Lat projection, Rt pediatric wrist radiograph, age 4.4 y, girl, initial study —
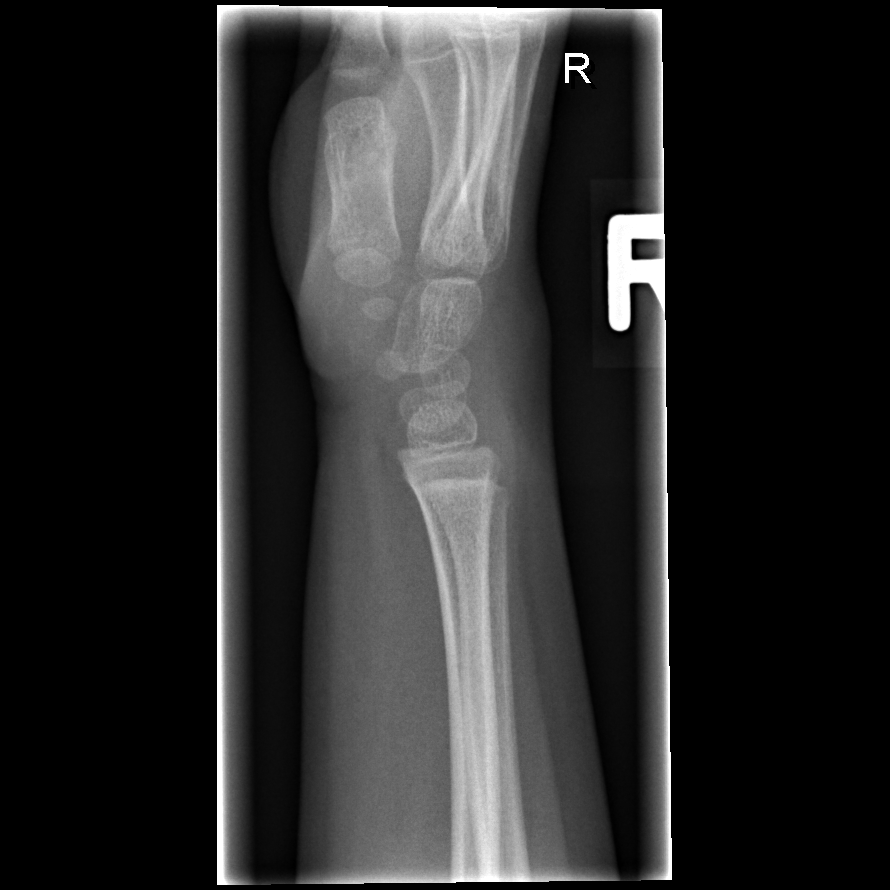

• Fracture: none labeled.